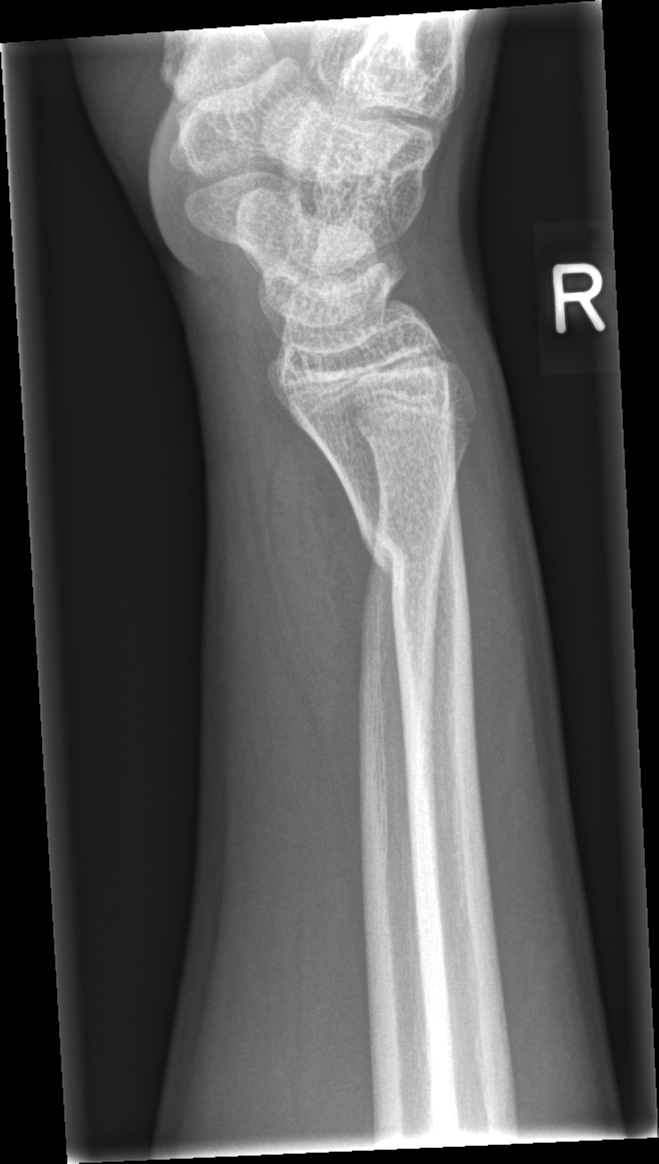

Lateral, right wrist pediatric wrist radiograph.
Fx = (349, 485, 477, 607)
Pronator quadratus fat-pad sign = (261, 383, 377, 777)